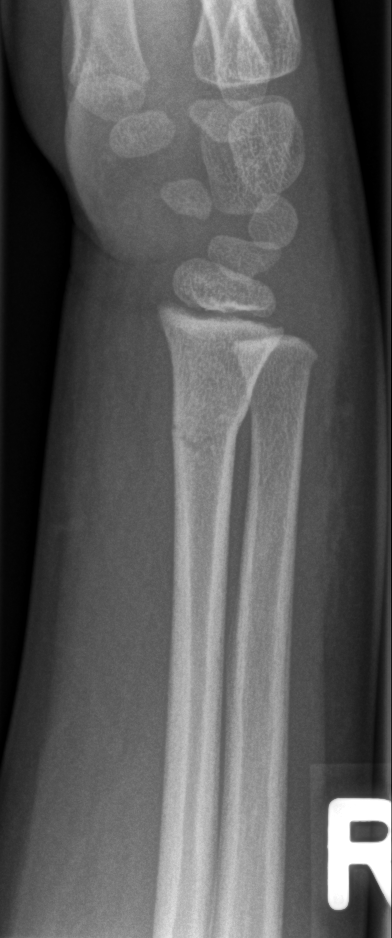
Lat view; Rt wrist XR; male, 6.4 yo; 392x938 —
(bounding boxes in image-pixel xyxy)
soft-tissue swelling: [41, 299, 179, 793] [310, 211, 383, 388]
AO classification: 23-M/2.1
bone fracture: [168, 412, 247, 458], [234, 344, 322, 380]